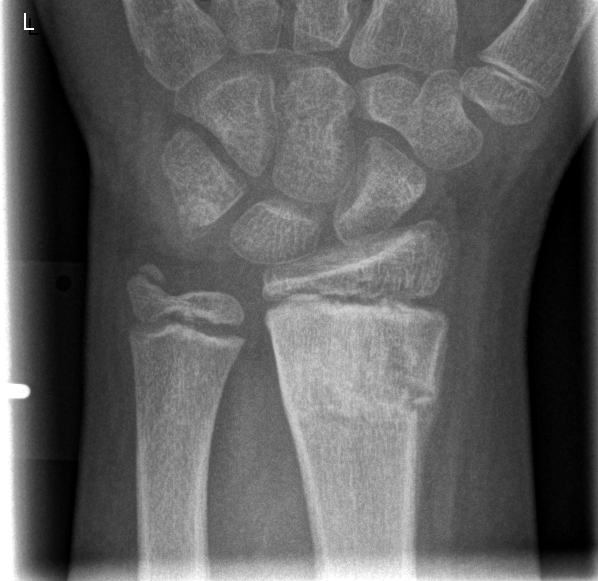

PA projection, Lt wrist radiograph, pediatric patient (boy, age 11.1) —
FINDINGS: Osteopenia. Two bone fractures at <273,315>-<448,433> <123,256>-<179,315>. One periosteal new bone at <412,328>-<449,554>. AO code 23r-M/3.1; 23u-E/7.